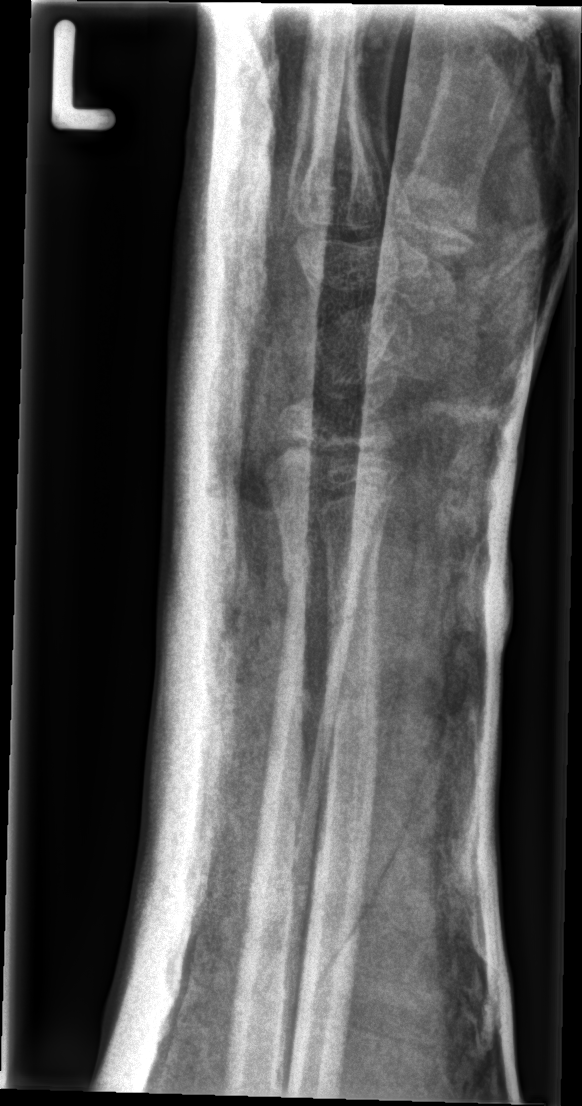

Lt plain radiograph of the wrist | lateral | Siemens | image width 83.8 mm
FINDINGS: One bone fracture at 277,546,364,641. AO code 23r-M/3.1; 23u-M/2.1.